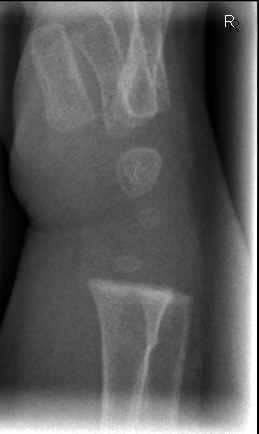
Lateral view | right wrist radiograph | 259x434.
Q: Is there a fracture?
A: One bone fracture at <96,321>-<162,363>